PA/AP; Lt wrist plain film; girl, 9.9 yo; image 86.5 mm wide; 601x1284 — 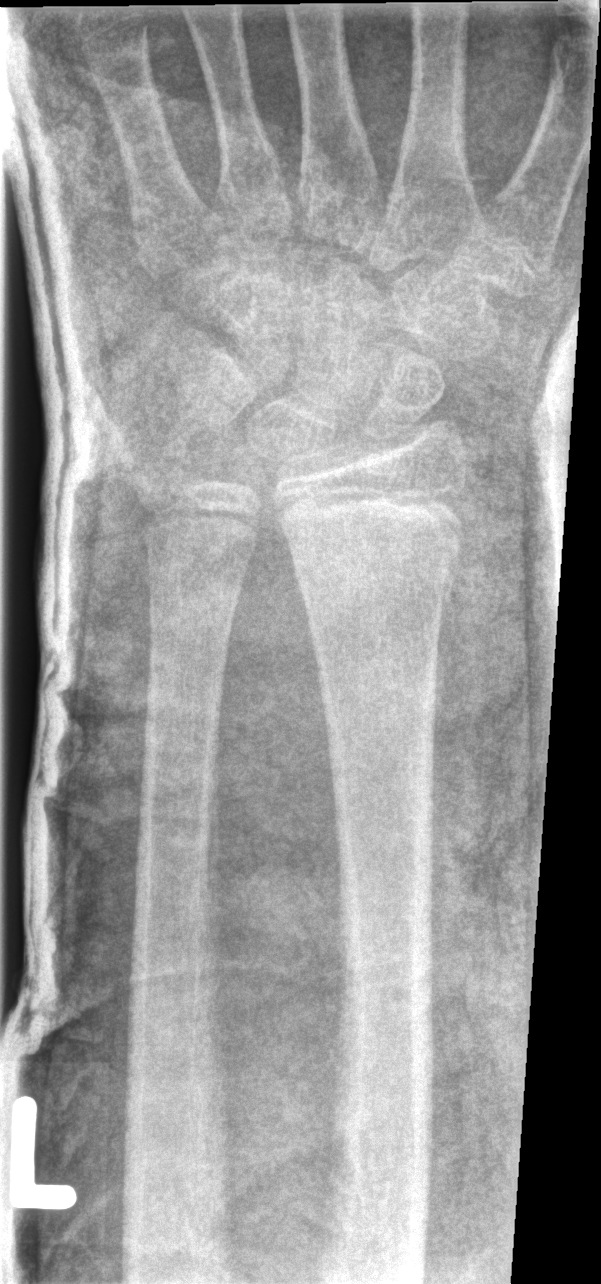 Fracture classified AO/OTA 23r-E/2.1; 23u-E/7. Fracture identified at (left=277, top=504, right=466, bottom=601).